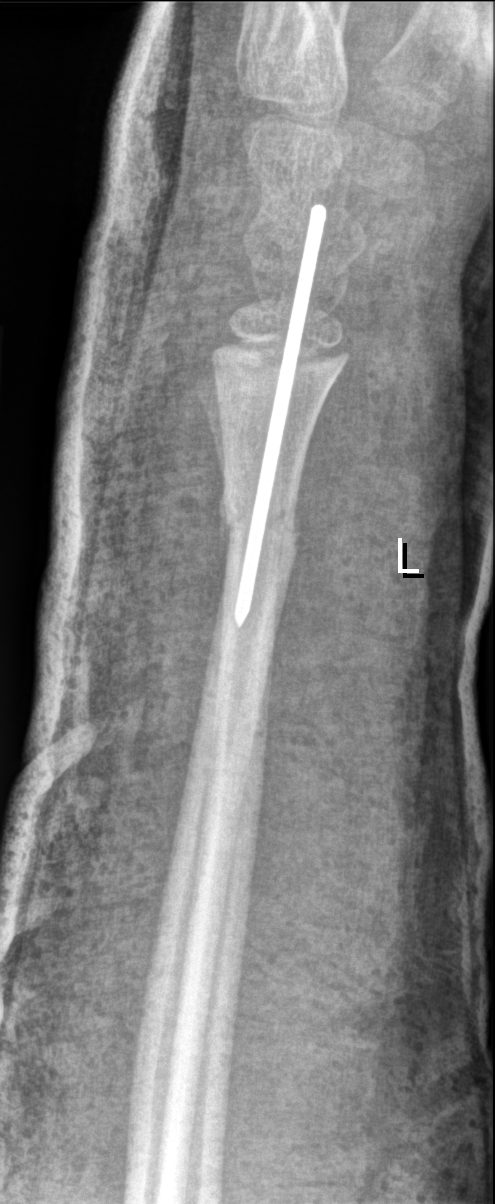
Lat view | Lt wrist XR | pediatric patient (male, age 9.9) | cast present
Bone fracture = <214,489>-<303,561>
AO/OTA = 23-M/3.1
Metallic implant = <235,204>-<327,629>